Lt pediatric wrist radiograph · lateral · pediatric patient (girl, age 15.8) · image 116.4 mm wide —

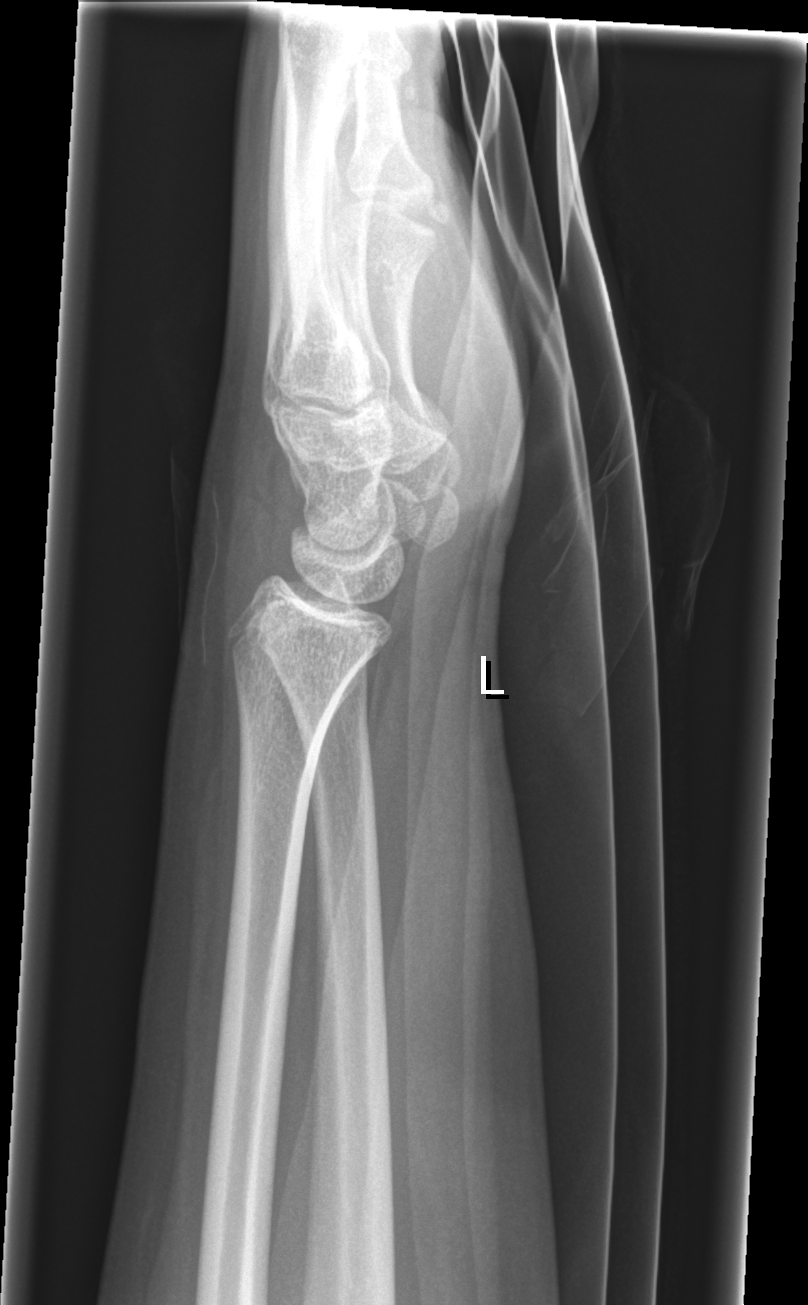

  fracture: none labeled